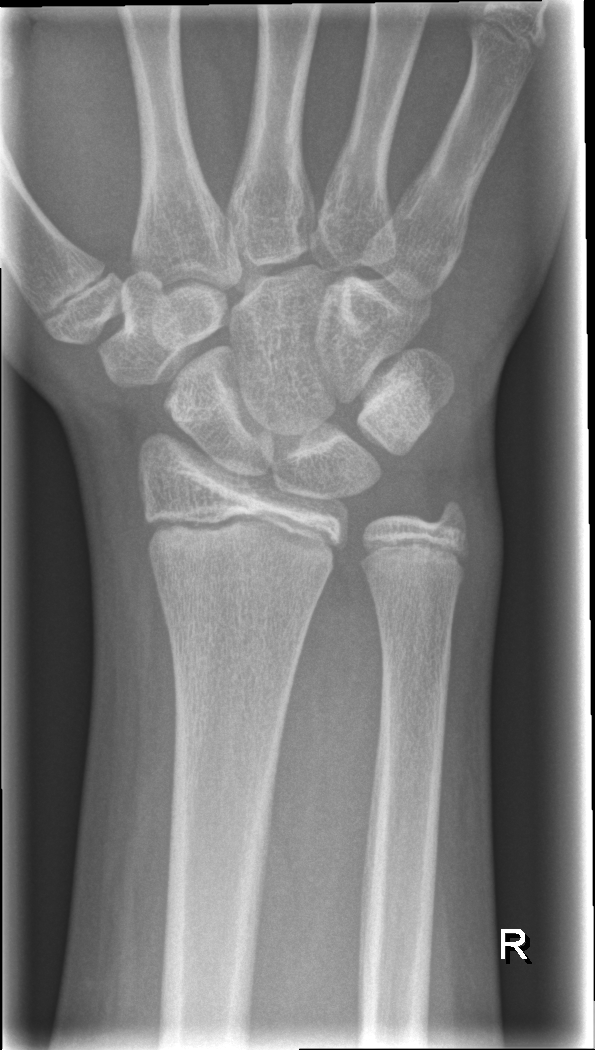 Right wrist radiograph · posteroanterior view · presentation radiograph
FINDINGS: AO/OTA classification: 23r-M/2.1. Fracture: present but not clearly seen in this view.